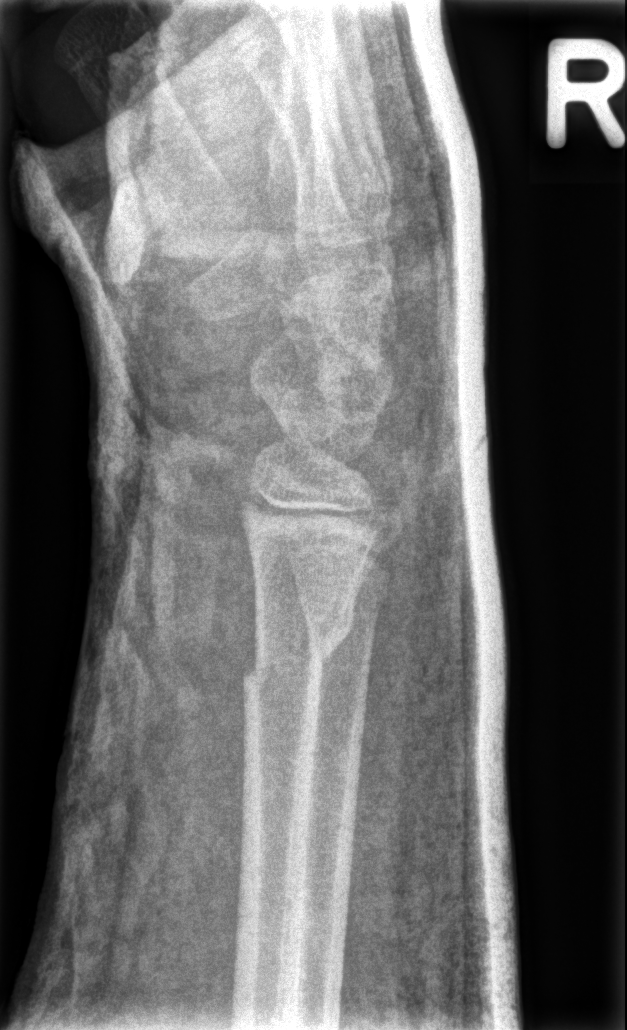 Lat; Rt wrist plain film; cast in situ; detector: Siemens:
- AO code 23r-M/3.1; 23u-E/7.
- Fracture: bbox(242, 601, 355, 700).